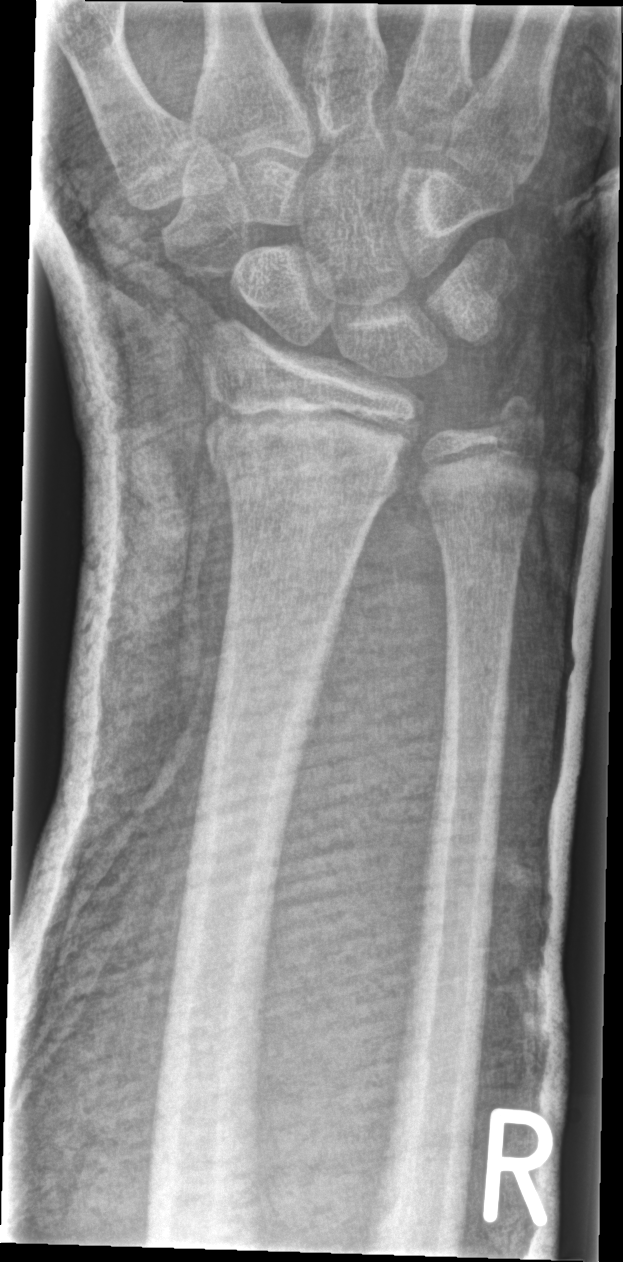 PA projection, right wrist radiograph, age 13.1 y, male, in cast.
- Fx identified at (left=207, top=402, right=407, bottom=503) (left=483, top=389, right=551, bottom=450).
- AO/OTA classification: 23r-M/3.1; 23u-E/7.